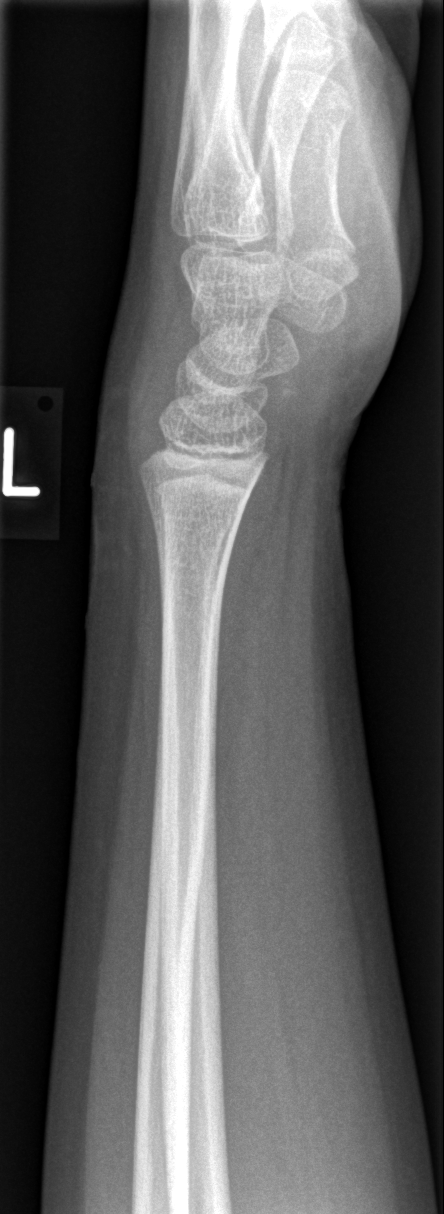

Lateral view; L wrist XR; pediatric patient (female, age 8.8); image width 63.9 mm:
FINDINGS: Fracture: none labeled.